Rt wrist X-ray | lat view | 3.7y F:
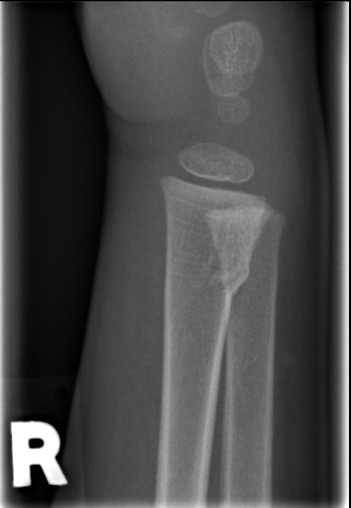

- Bounding boxes in image-pixel xyxy.
- AO code 23-M/2.1.
- One Fx at (160, 248, 253, 305).